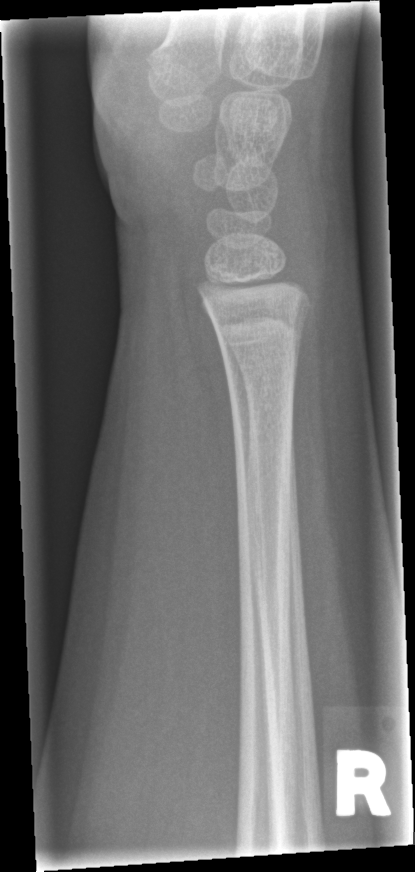

Lateral view, right pediatric wrist radiograph, age 5.4 y, girl —
Q: Locate any fractures.
A: Fx: none